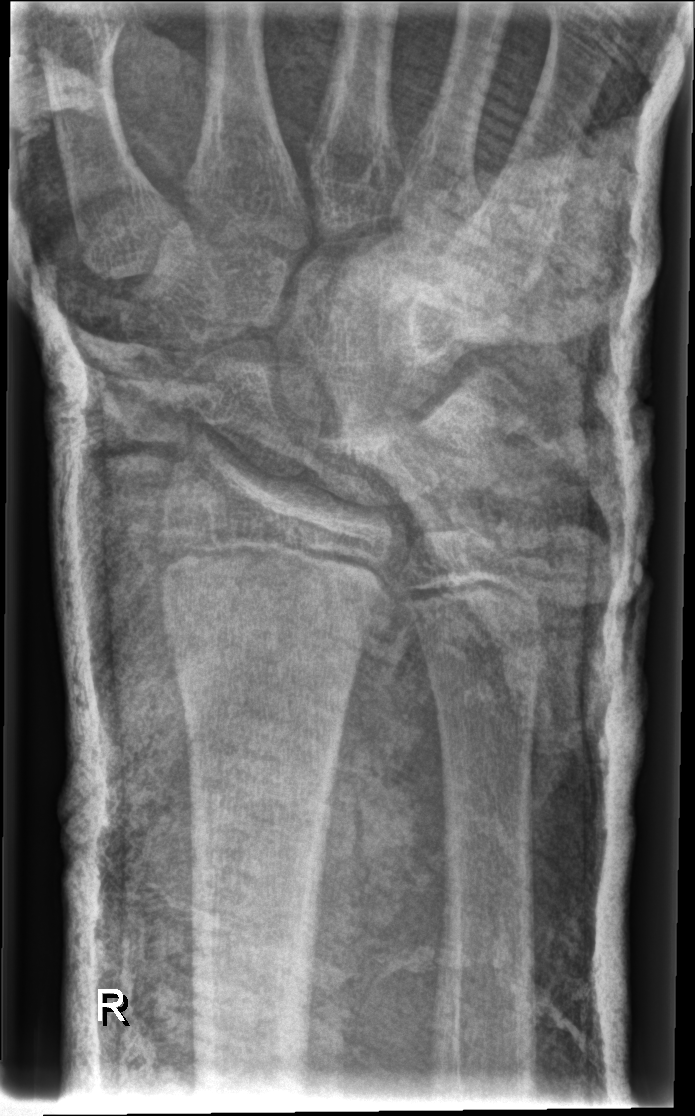
R wrist radiograph; posteroanterior; cast present; detector: Siemens
(boxes as x1,y1,x2,y2 (top-left / bottom-right, pixel units))
AO classification: 23r-E/2.1; 23u-E/7
Fracture: (470, 489, 558, 591)